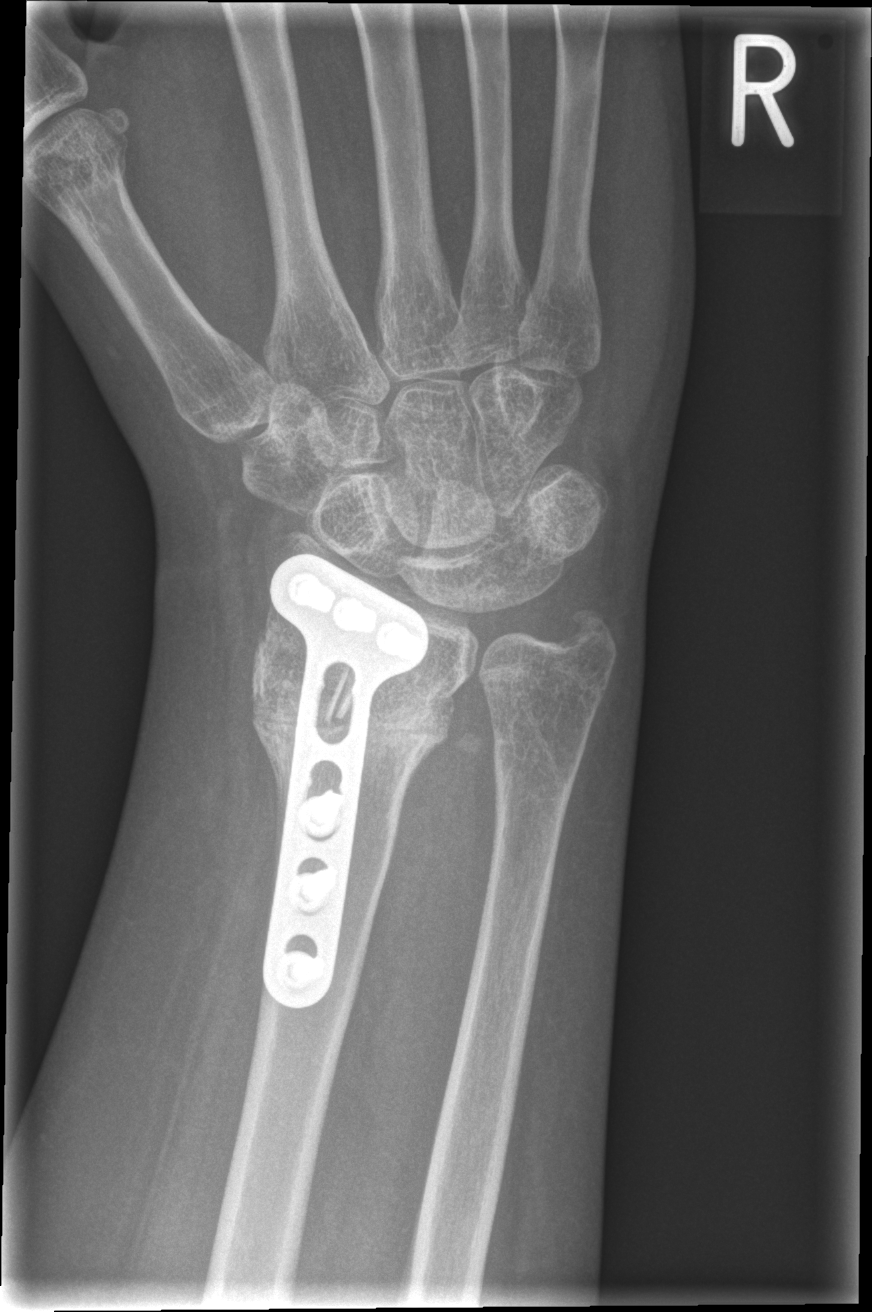
Frontal view; right wrist XR; 872x1312 —
{
  "_coords": "bounding boxes in image-pixel xyxy",
  "metal": "1 @ 268,551,413,1002",
  "ao": "23r-M/3.1; 23u-E/7",
  "fracture": "2 @ 246,608,456,768 | 551,599,623,676"
}